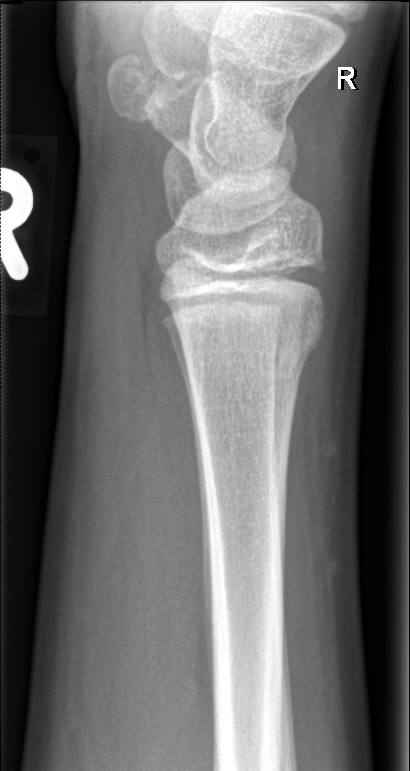

Lateral projection, right wrist XR, age 12.6 y, boy, Siemens —
(bounding boxes in image-pixel xyxy)
AO classification = 23r-M/2.1
bone fracture = 1 @ (left=179, top=303, right=329, bottom=367)